Lt pediatric wrist radiograph; lat view; follow-up; Siemens:

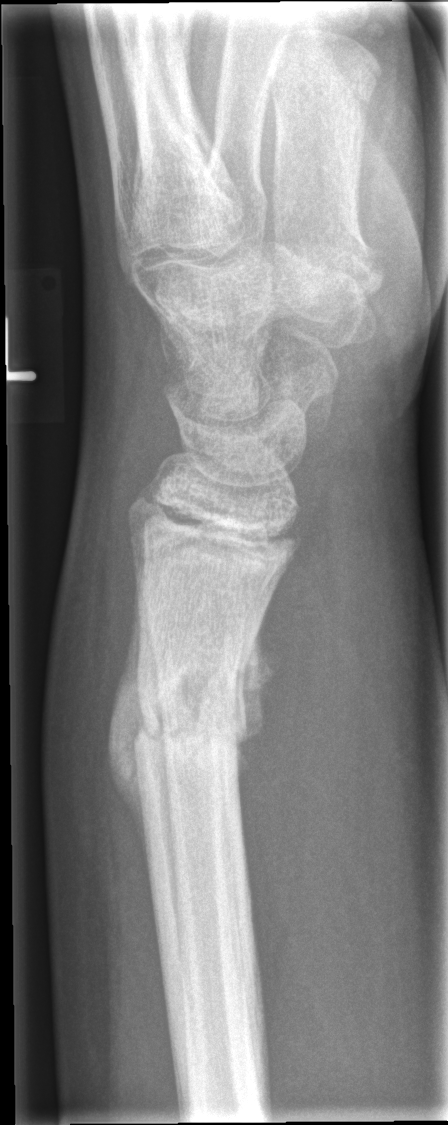
Periosteal new bone: bbox(108, 567, 153, 897), bbox(236, 598, 280, 806).
Bone fracture: bbox(129, 638, 254, 773).